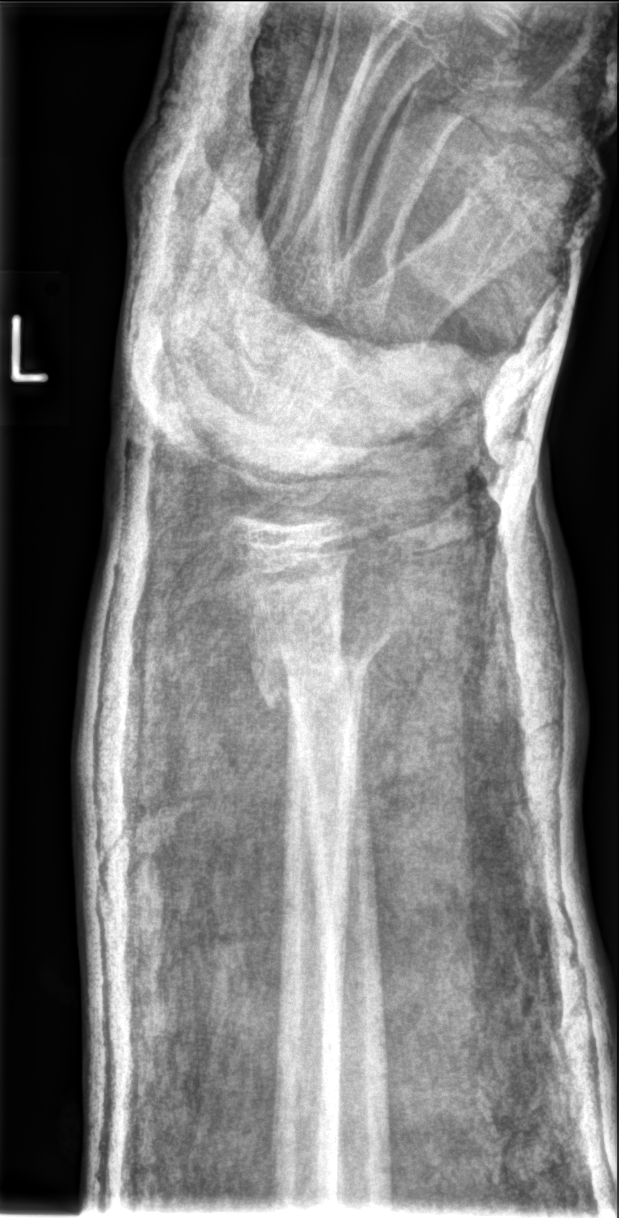

Left wrist radiograph; lat projection; age 11.5 y, male
(coordinates are [x1, y1, x2, y2] in image pixels)
AO classification: 23r-M/3.1; 23u-E/2.1
Fx: 1 @ bbox(246, 618, 395, 715)